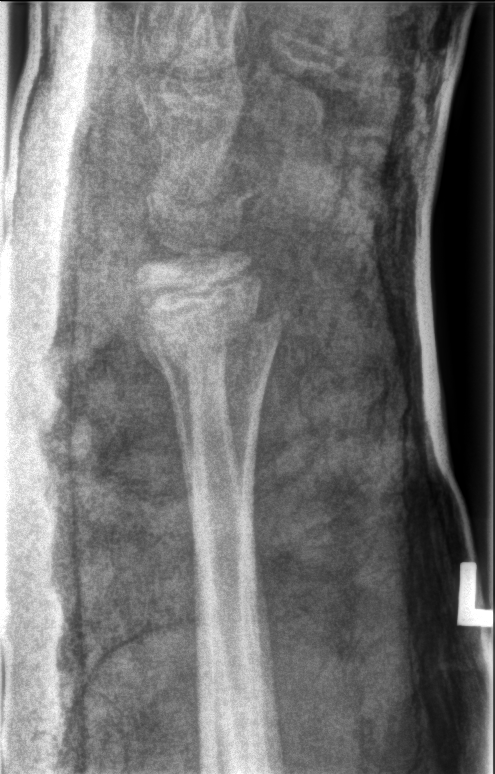

Lat view; left wrist X-ray; image 71.3 mm wide.
FINDINGS — (bounding boxes in image-pixel xyxy) Bone fracture identified at (127, 282, 292, 373).